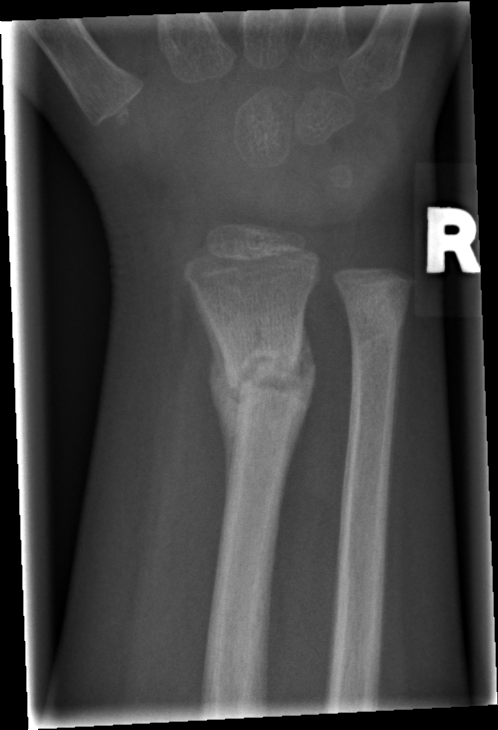

AP projection; R plain radiograph of the wrist; 6.8-year-old male
Fractures — [x1=212, y1=328, x2=316, y2=442]; [x1=348, y1=289, x2=411, y2=344].
Periosteal new bone: [x1=191, y1=285, x2=243, y2=524], [x1=278, y1=315, x2=316, y2=513].